Rt wrist plain film | frontal view | in cast | 128.2 mm image width
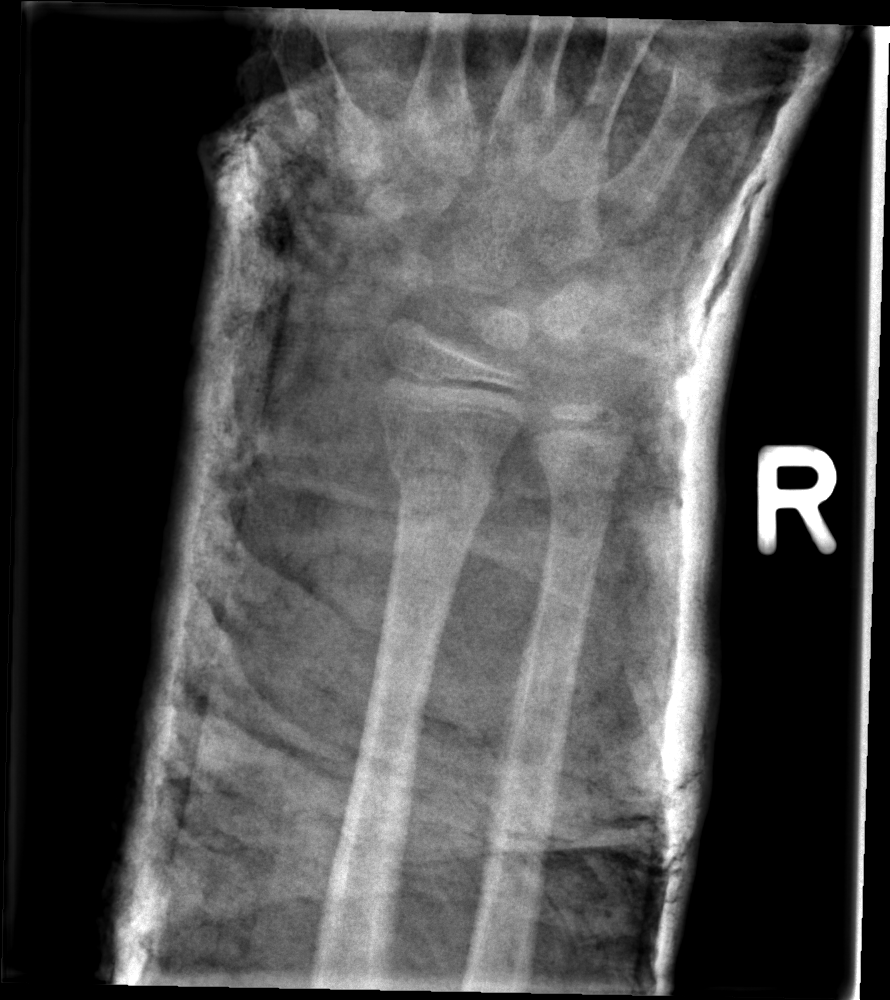 (pixel coordinates, top-left origin, xyxy)
Fx = (left=383, top=438, right=503, bottom=515) (left=541, top=456, right=626, bottom=519)